Right wrist plain radiograph of the wrist · frontal view · female, 15.2 yo

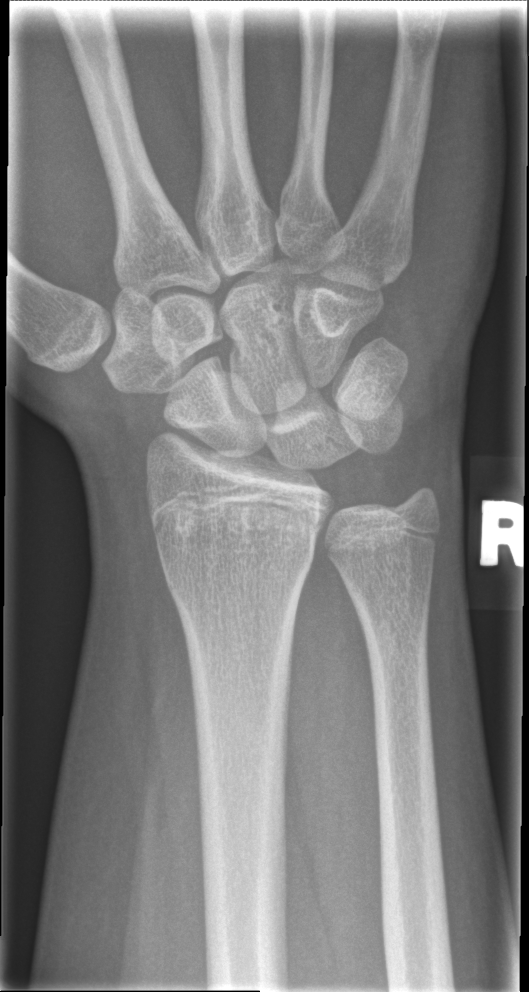 FINDINGS: Fracture: none labeled.